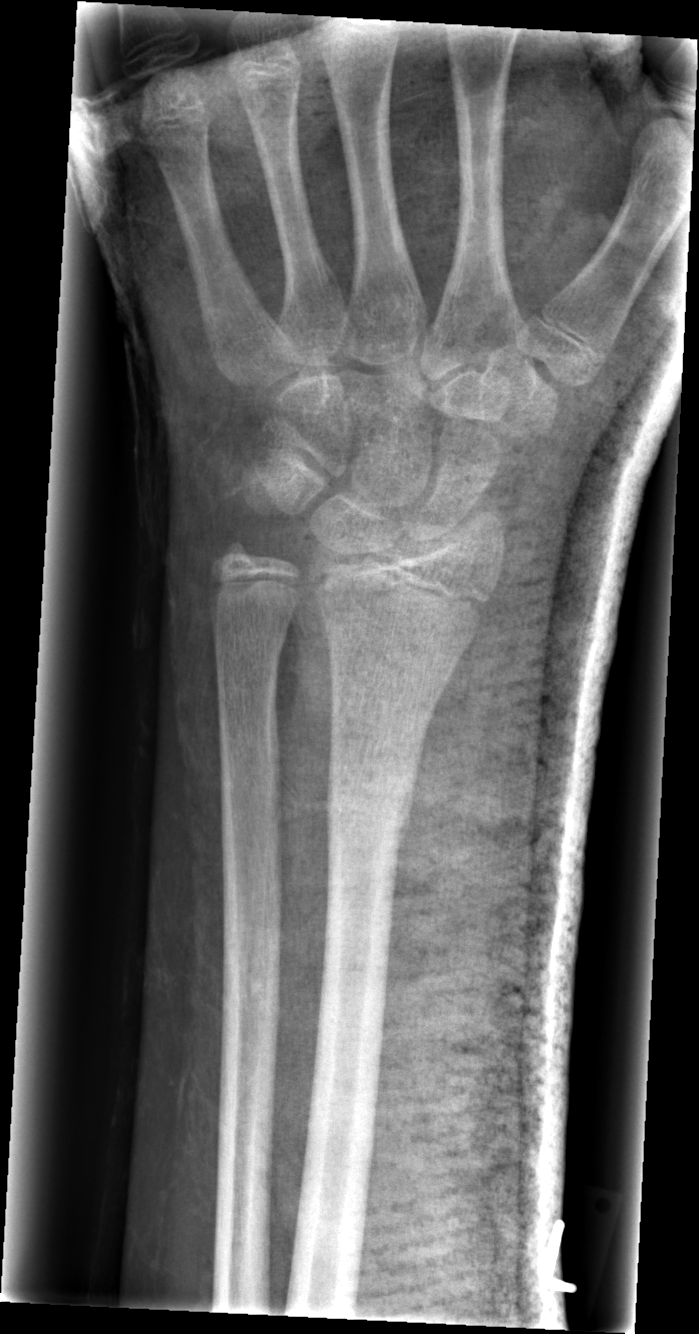

Lt plain radiograph of the wrist; AP view; age 11.2 y, girl; 699 by 1334 pixels:
(bounding boxes in image-pixel xyxy)
Fx = (323, 752, 420, 850)
AO code = 22r-D/2.1